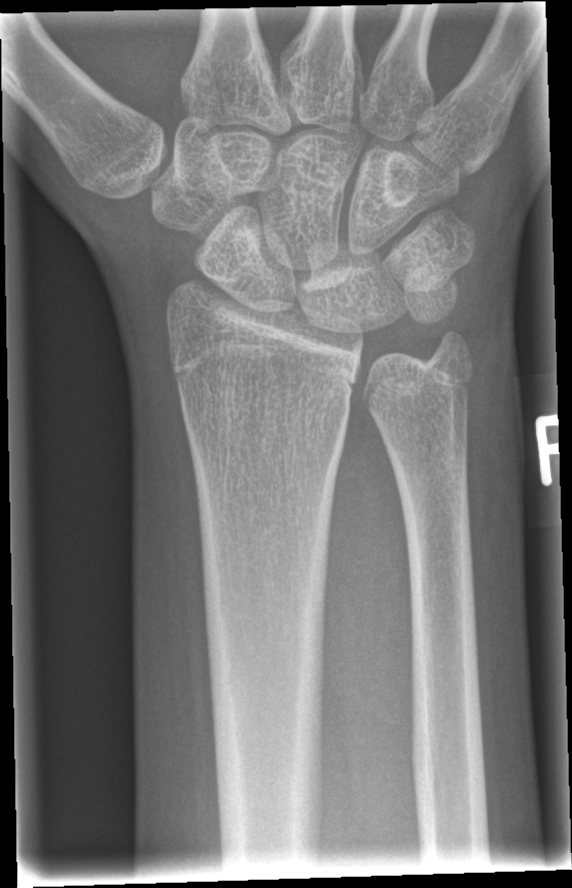 Right wrist X-ray · PA/AP · pediatric patient (female, age 16):
Q: Fracture present?
A: No Fx annotated